Left wrist plain film, frontal projection, male, 11.3 yo, detector: Siemens, 560x972.
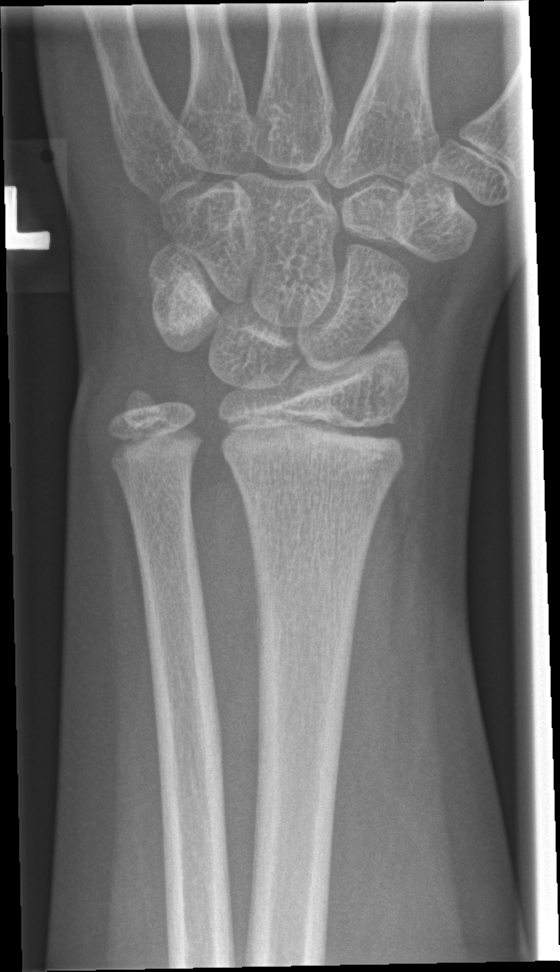 Fracture = none labeled